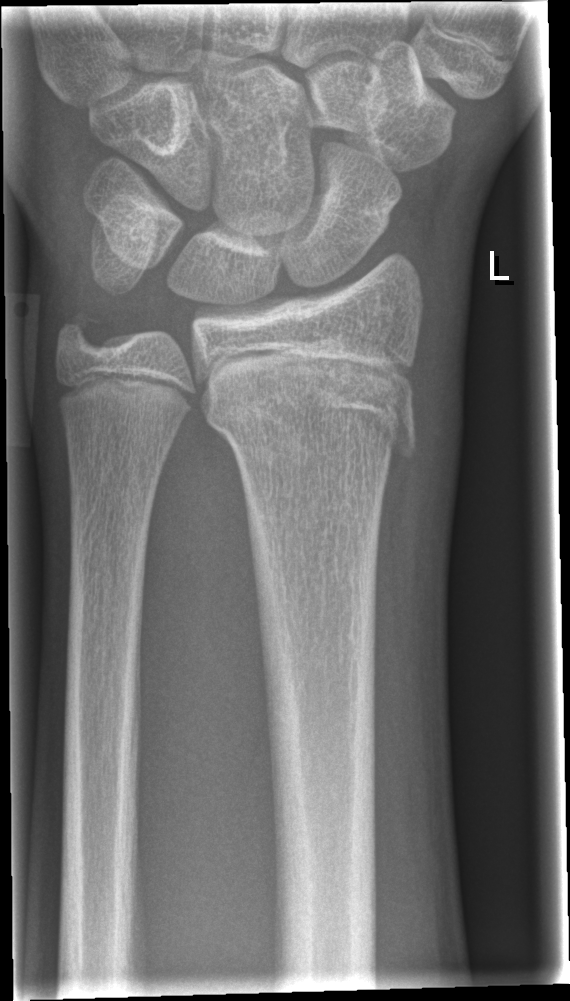

Posteroanterior projection | left wrist plain film —
FINDINGS: Fx — (left=202, top=375, right=419, bottom=461), (left=47, top=297, right=119, bottom=373). Fracture classified AO/OTA 23r-M/3.1; 23u-E/7.